AP; right wrist plain radiograph of the wrist; boy, 13 yo; initial study; detector: Siemens 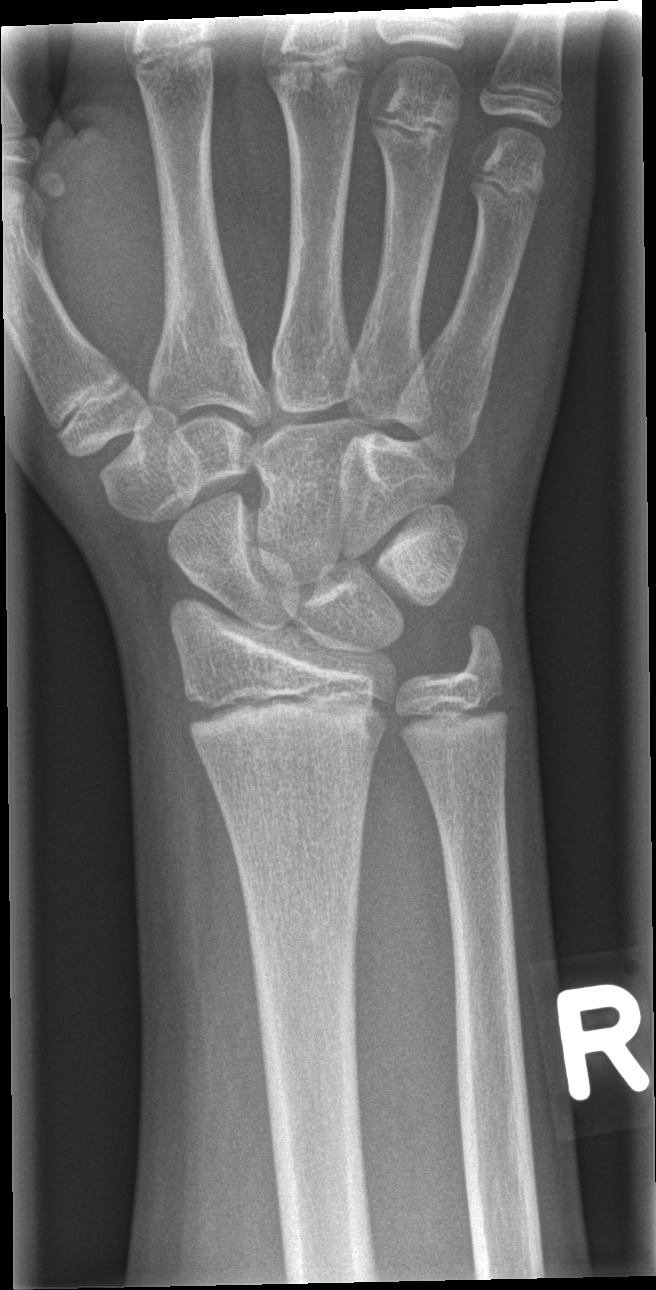
Fx: none labeled